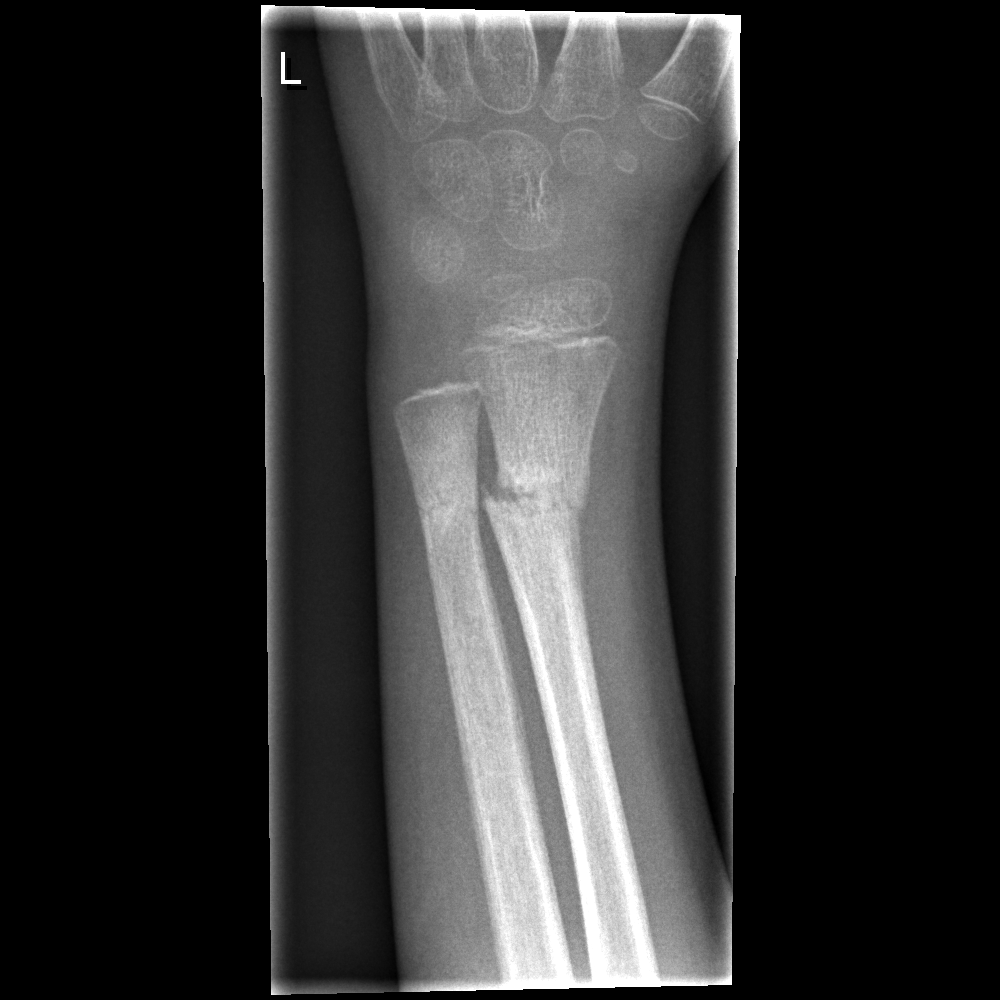 Left wrist plain film, AP.
AO classification = 23-M/3.1
osteopenia = present
periosteal thickening = <561,432>-<593,660>
bone fracture = 2 @ <483,459>-<592,532>, <414,474>-<487,542>